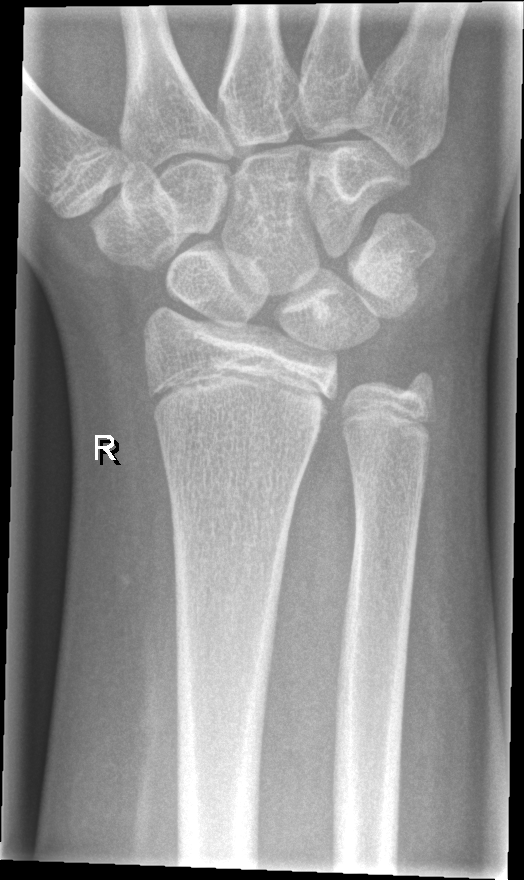

R wrist plain film, frontal view, girl, 13.5 yo
• No fracture annotation.